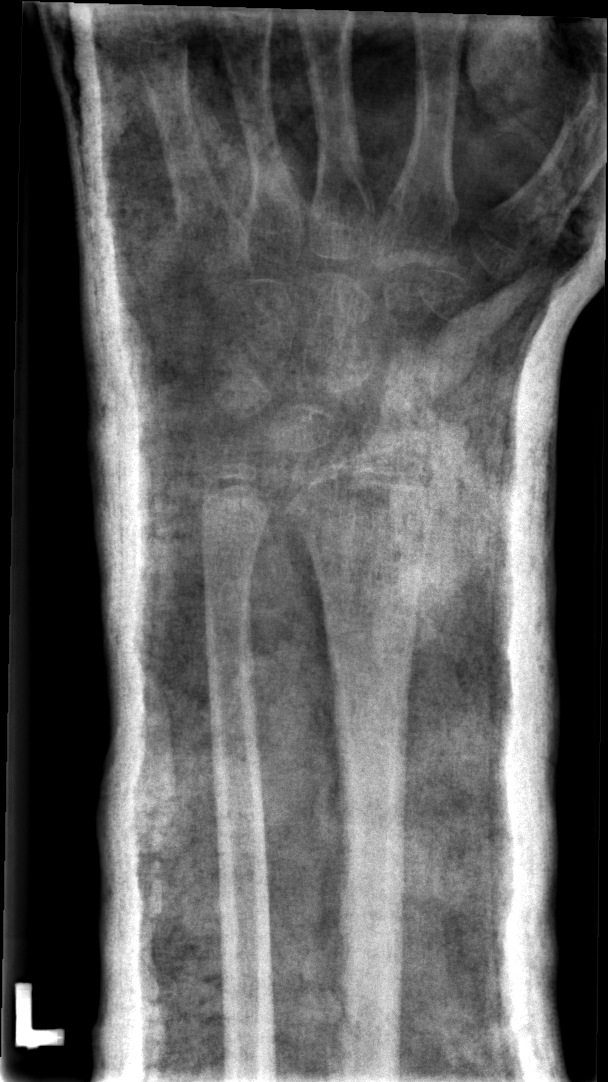 Left wrist XR | PA/AP | 9.5y M | cast present
Q: Is there a fracture?
A: Fracture present, though not clearly seen in this view
Q: What is the AO/OTA classification?
A: Fracture classified AO/OTA 23r-M/2.1